Lat view | right wrist X-ray | 10.9-year-old girl | index exam | detector: Siemens — 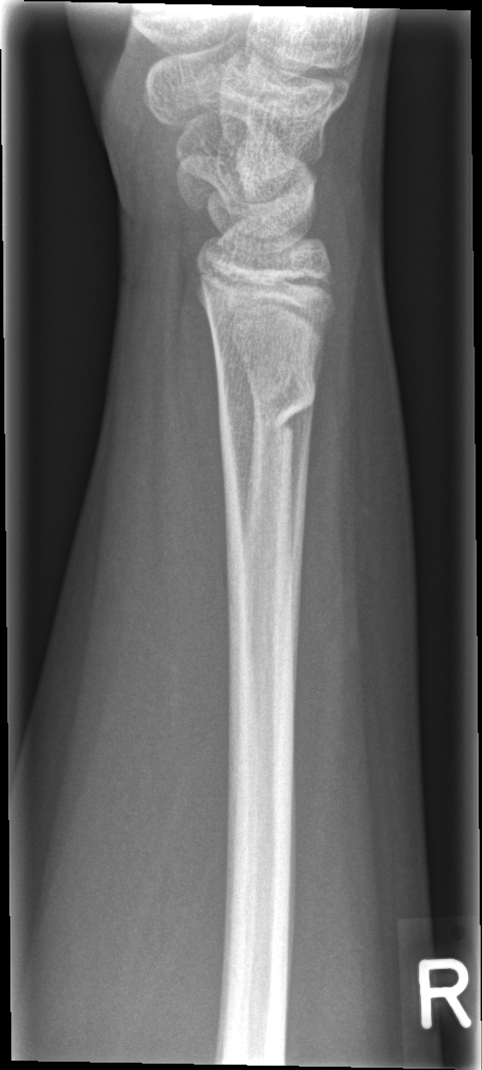 • AO/OTA classification: 23r-M/2.1.
• Bone fracture — (left=210, top=367, right=319, bottom=440).